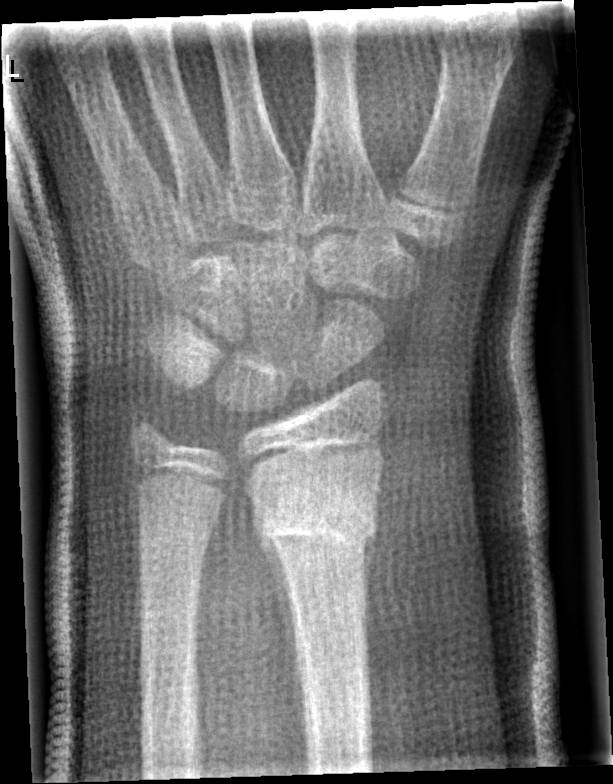

PA · left wrist plain radiograph of the wrist · subsequent exam · imaged through cast · image 88.3 mm wide.
Findings: Periosteal thickening identified at <253,498>-<305,736> <361,532>-<376,673>. Fracture classified AO/OTA 23r-M/3.1; 23u-M/2.. One bone fracture at <255,482>-<381,559>.